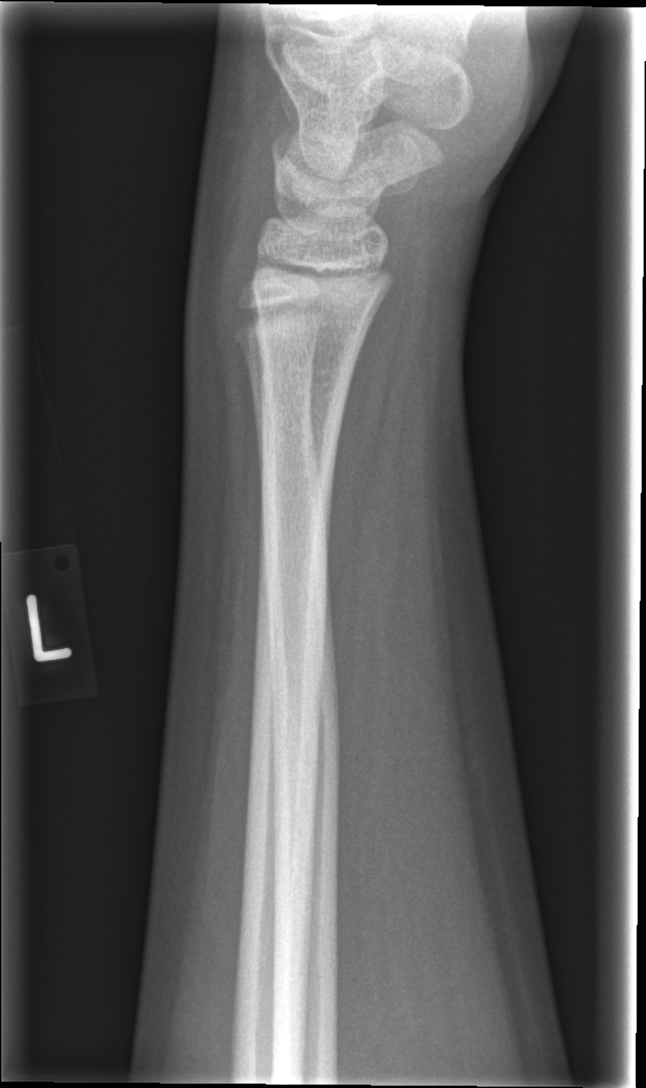 Lt wrist X-ray; lateral projection; 93.0 mm image width
  fracture: none labeled